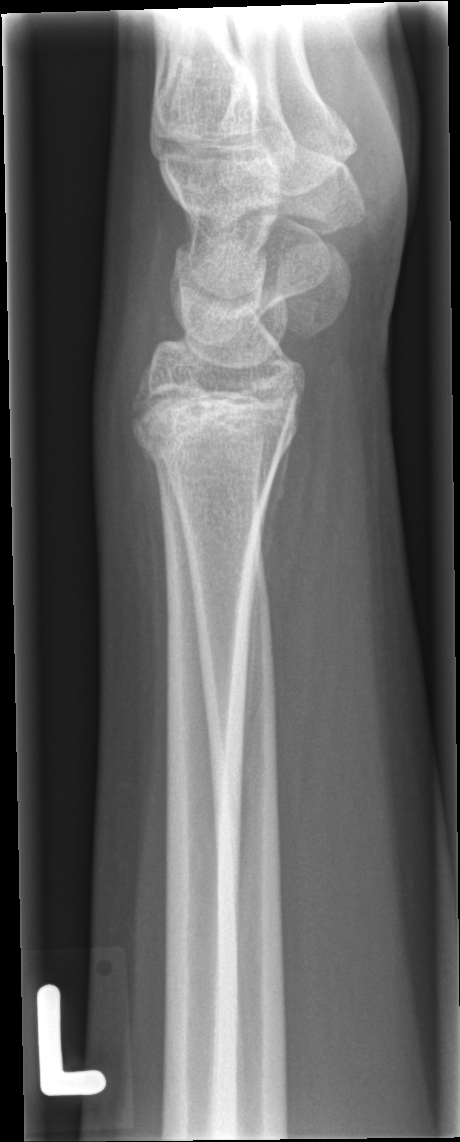

L wrist plain film · lateral · 14.7y F · 460 by 1142 pixels
  periostealreaction: (left=258, top=436, right=293, bottom=574) (left=137, top=437, right=164, bottom=516)
  fracture: 1 @ (left=128, top=390, right=303, bottom=476)